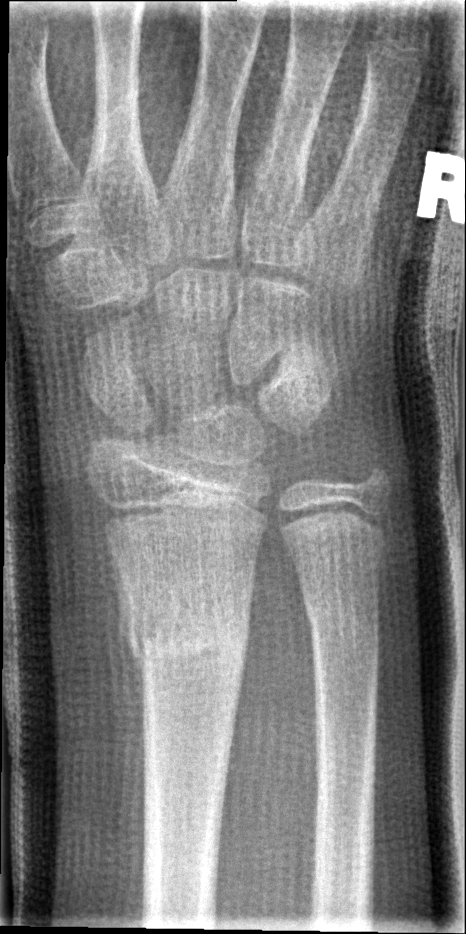
PA/AP, R wrist XR, image 67.1 mm wide.
Two fractures at (119, 579, 254, 678); (304, 580, 385, 643).